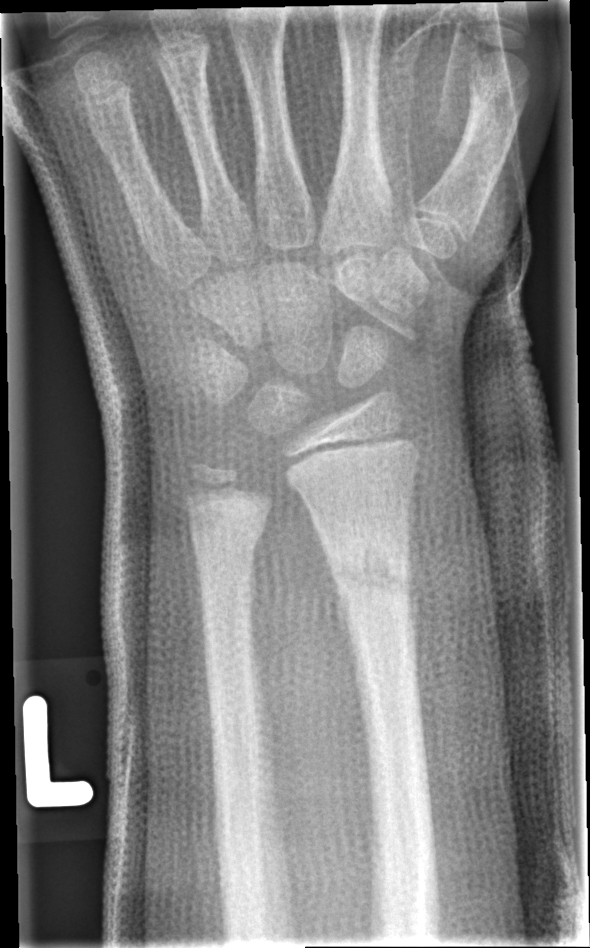
PA projection | Lt wrist radiograph | imaged through cast | 590 by 948 pixels
• Fracture classified AO/OTA 23r-M/3.1; 23u-M/2.1.
• Fracture: [318, 531, 417, 616]; [186, 511, 275, 567].